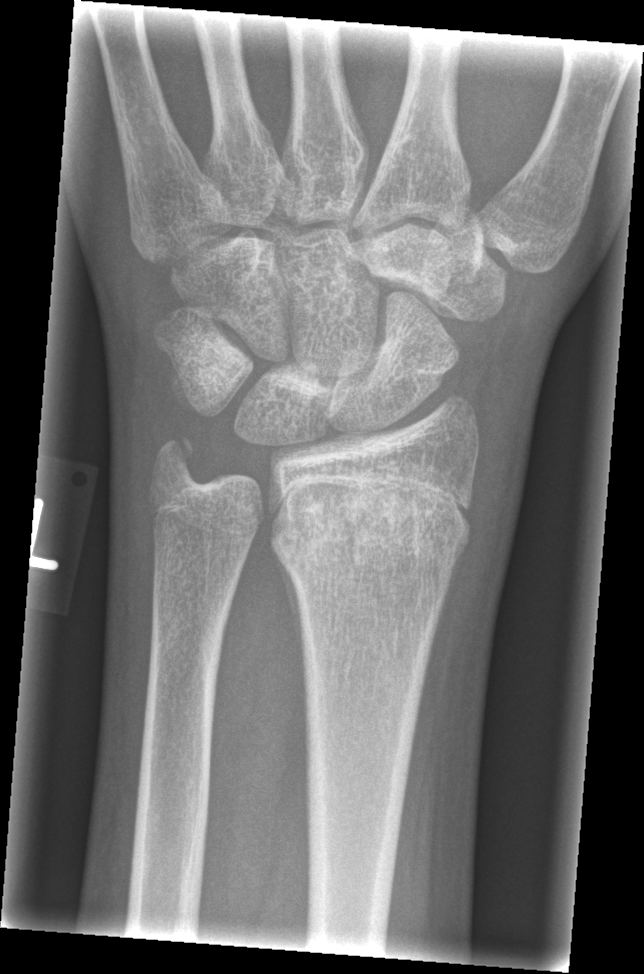 L plain radiograph of the wrist · PA/AP view · 15.9-year-old female
osteopenia = present
AO/OTA = 23r-M/2.1; 23u-E/7
periosteal new bone = 1 @ [x1=272, y1=548, x2=306, y2=697]
bone fracture = [x1=265, y1=482, x2=474, y2=573], [x1=145, y1=428, x2=218, y2=500]